Lateral view; right plain radiograph of the wrist; 14-year-old male; findings marked uncertain by the reading radiologist; 506 x 1388 px.

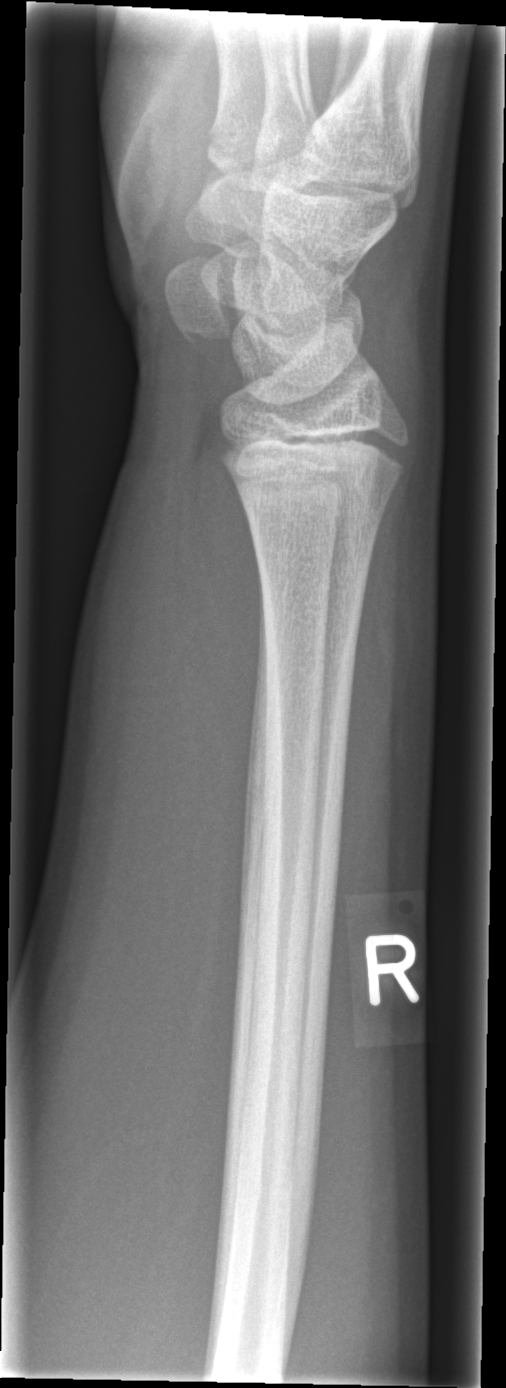

Findings: (coordinates are [x1, y1, x2, y2] in image pixels) No fracture labeled. Positive pronator fat-pad sign — 186,391,280,821.